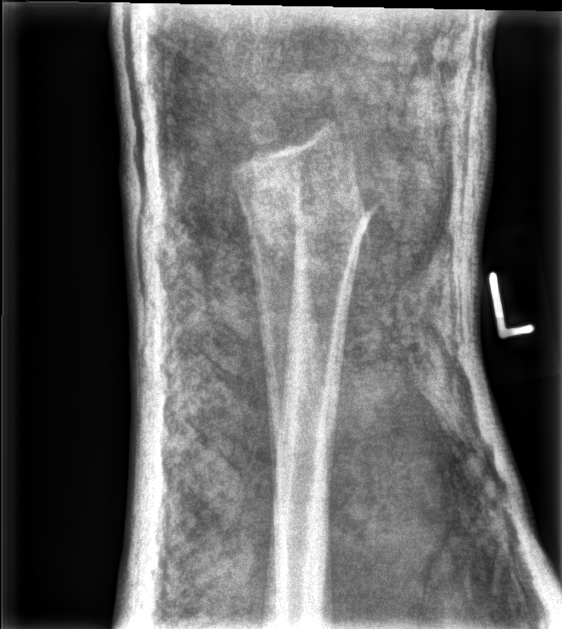

Lateral projection · left pediatric wrist radiograph · subsequent exam · cast present · detector: Siemens.
• Boxes as x1,y1,x2,y2 (top-left / bottom-right, pixel units).
• Bone fracture: bbox(241, 170, 381, 267).